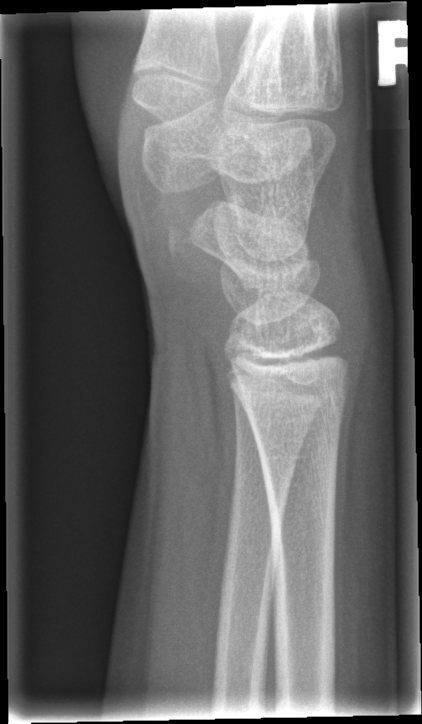 Lateral; right wrist radiograph; 10.5-year-old female; Siemens; image width 60.8 mm.
  fracture: none labeled